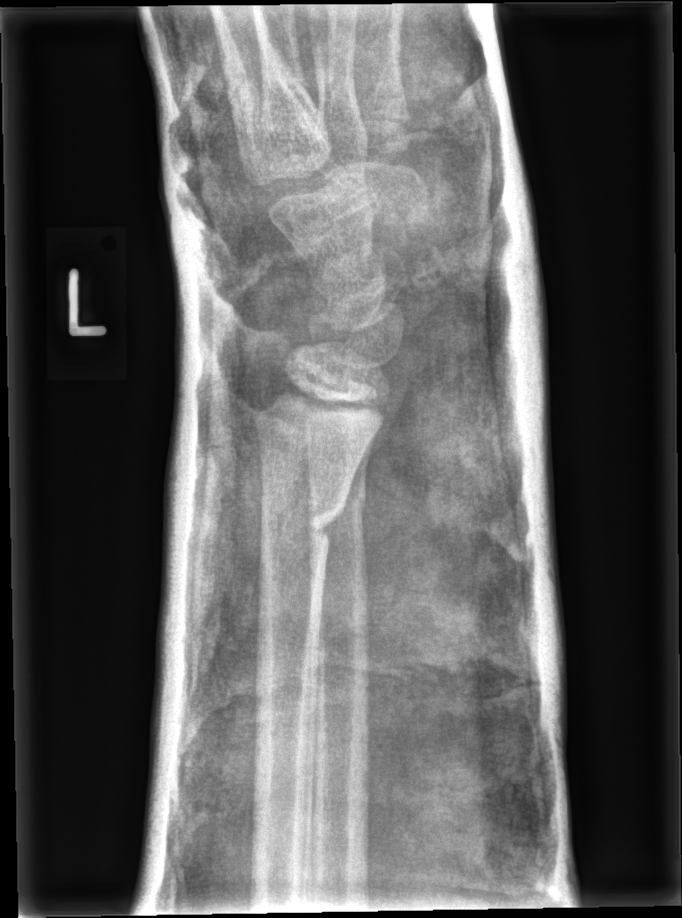

L wrist plain film · lat projection · 8.7-year-old female · cast present · image 98.2 mm wide
FINDINGS: Two Fx at bbox(257, 495, 348, 552); bbox(301, 482, 370, 529).